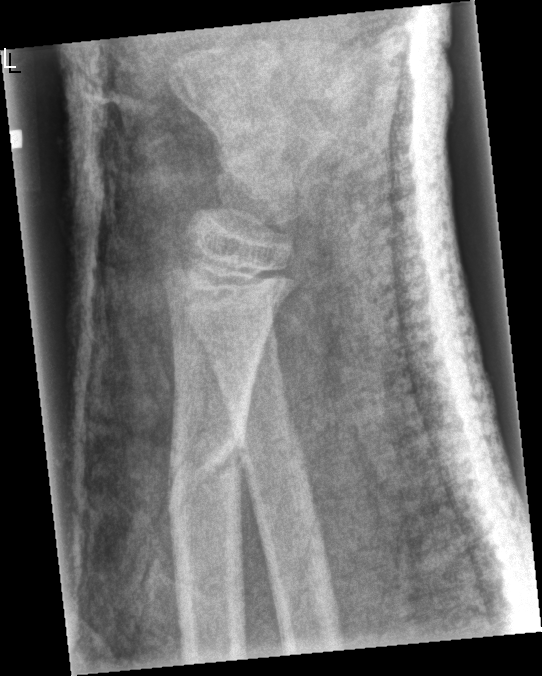
Lat projection · left wrist X-ray · boy, 9.7 yo · follow-up —
Fracture — 165,418,246,527.